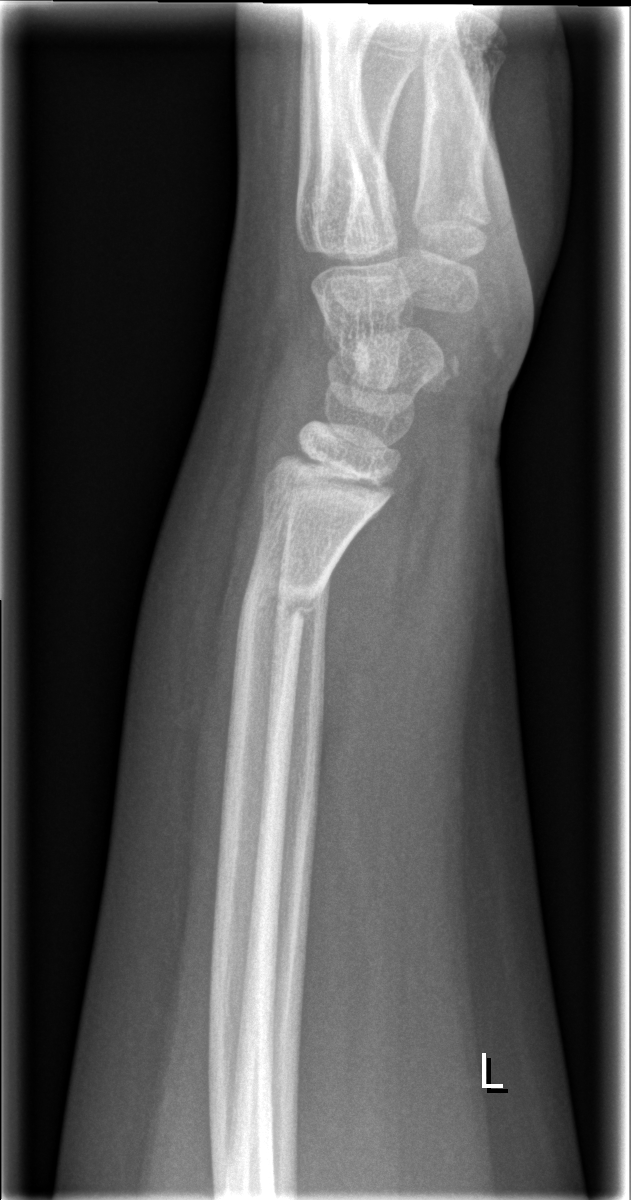 Lateral · left wrist XR · image 90.9 mm wide:
(bounding boxes in image-pixel xyxy)
Soft-tissue finding = 1 @ (left=122, top=421, right=265, bottom=867)
AO/OTA = 23-M/2.1
Pronator quadratus fat-pad sign = (left=323, top=445, right=443, bottom=803)
Bone fracture = 1 @ (left=235, top=558, right=330, bottom=633)